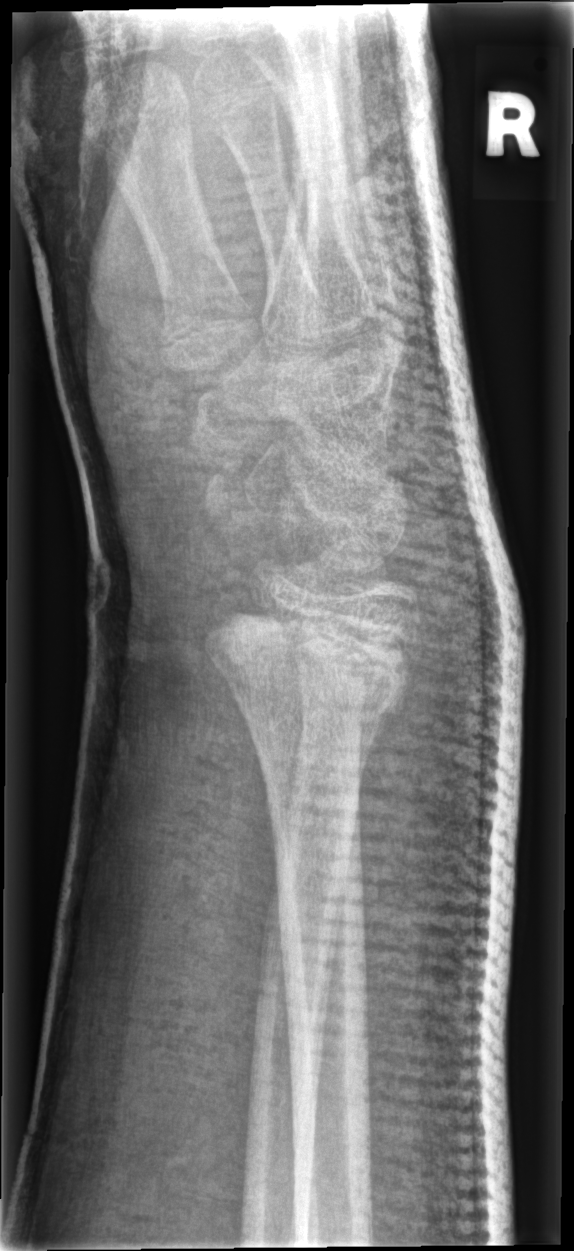

Lateral, right plain radiograph of the wrist, age 14.9 y, male, follow-up study.
Pixel coordinates, top-left origin, xyxy. Bone fracture: [196, 599, 416, 732]. AO code 23r-E/2.1; 23u-E/7.